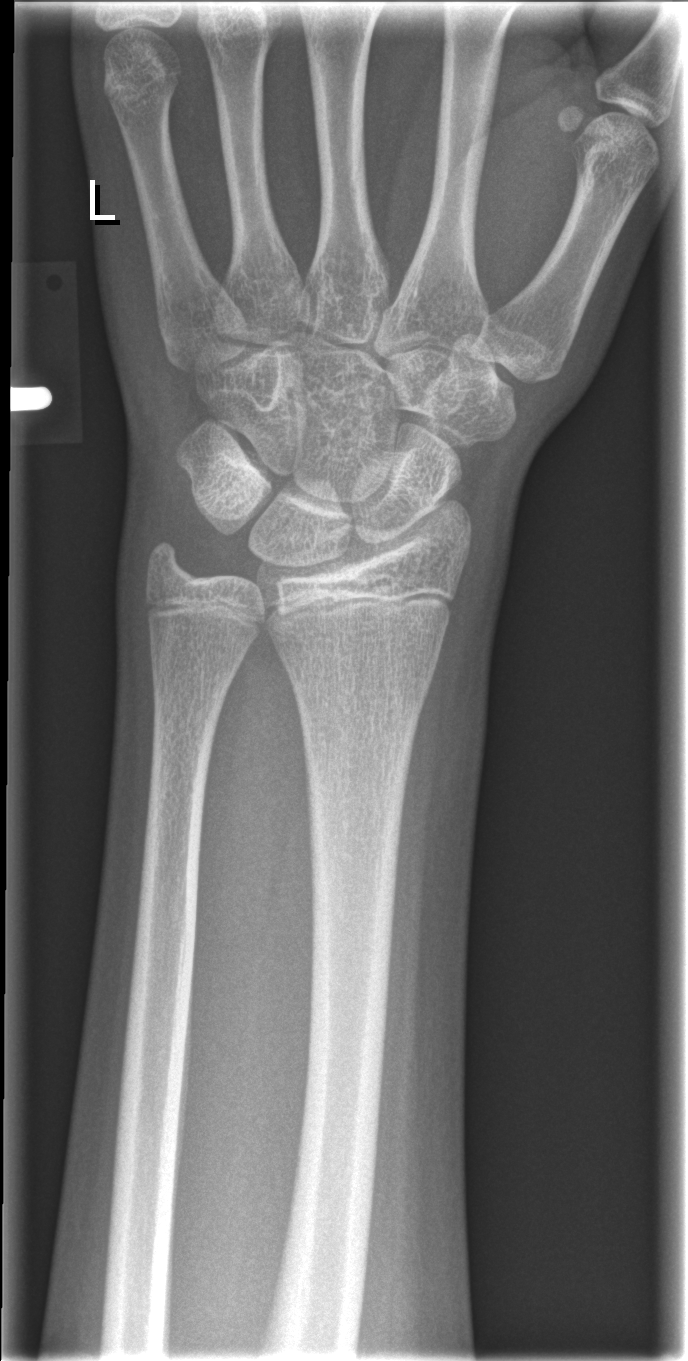

Frontal view | left wrist X-ray | presentation radiograph —
Fx: none.